Lateral projection; Lt pediatric wrist radiograph; index exam; acquired on Siemens; 457 by 1198 pixels.

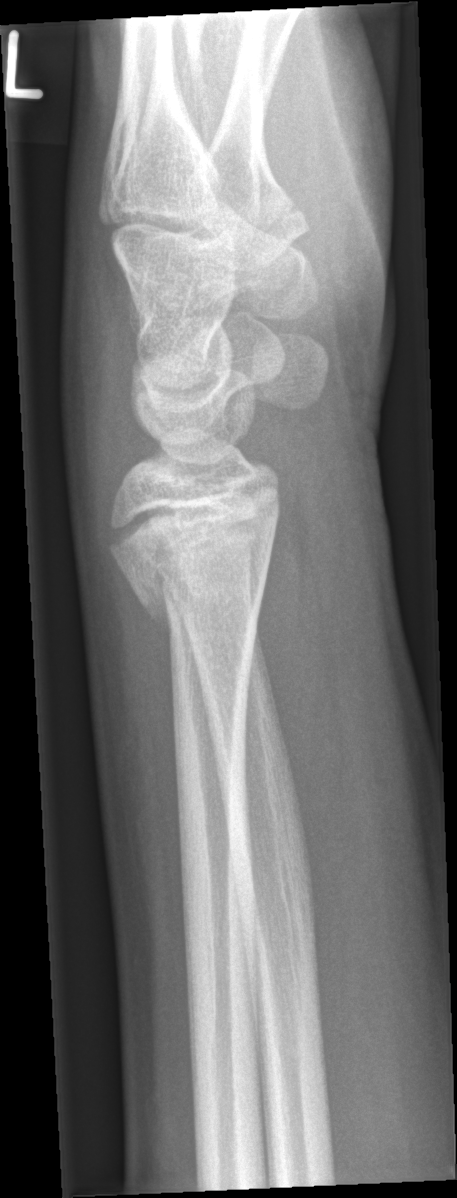 {
  "fracture": "105,471,282,624"
}